Rt wrist X-ray | lateral | 4.1-year-old male | index exam.

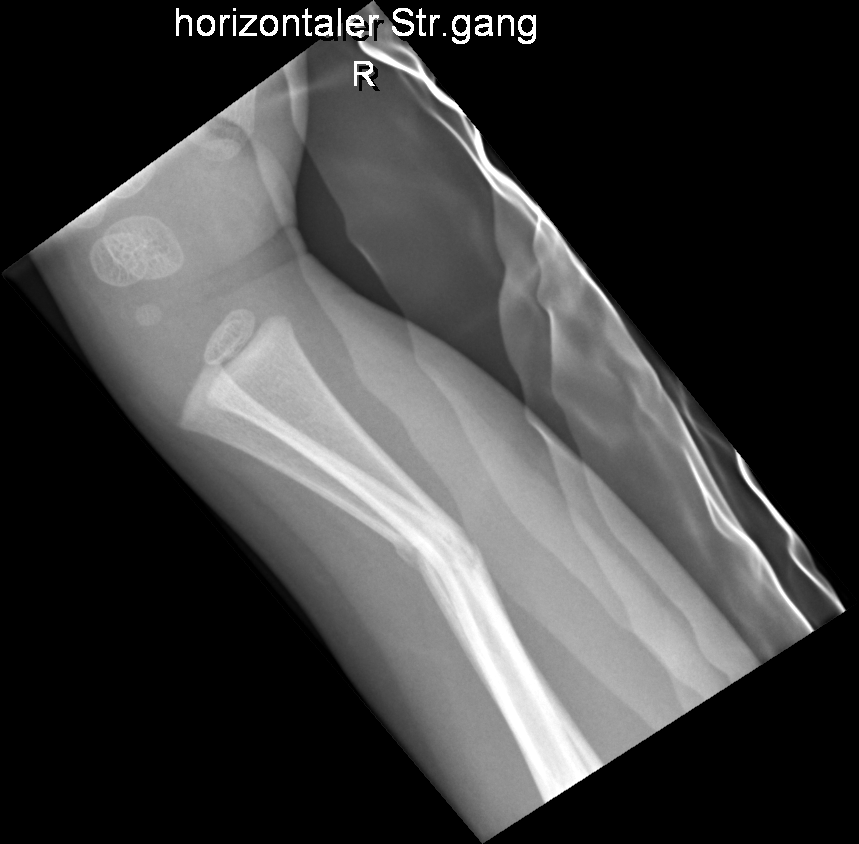
AO classification = 22-D/2.1
Fracture = 1 @ [x1=386, y1=512, x2=493, y2=597]